Lateral projection, Lt plain radiograph of the wrist, acquired on Siemens, 473x1250 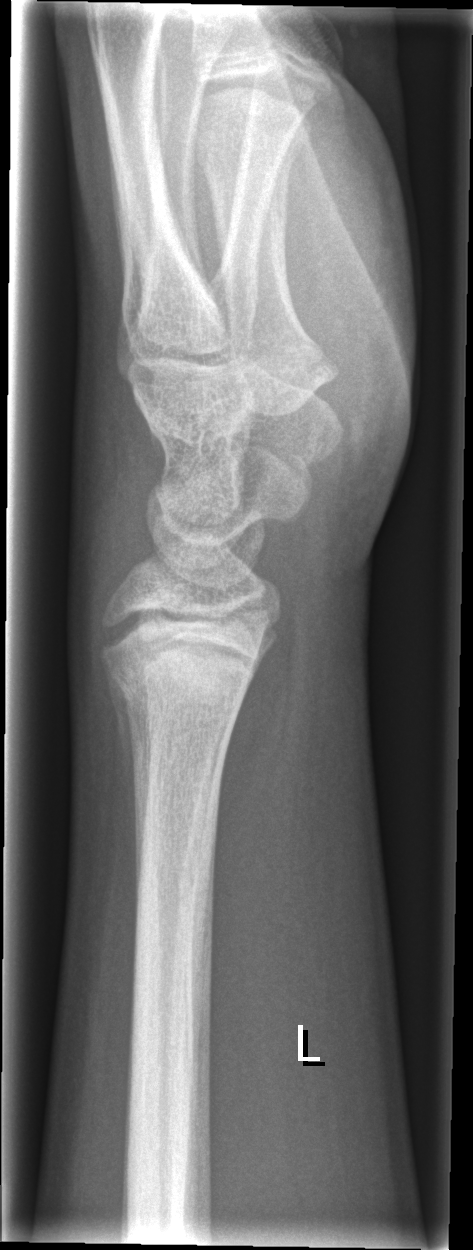 Periosteal reaction: <102,659>-<139,822>.
Fracture classified AO/OTA 23r-M/2.1.
Decreased bone density (osteopenia).
Bone fracture — <110,612>-<266,715>.